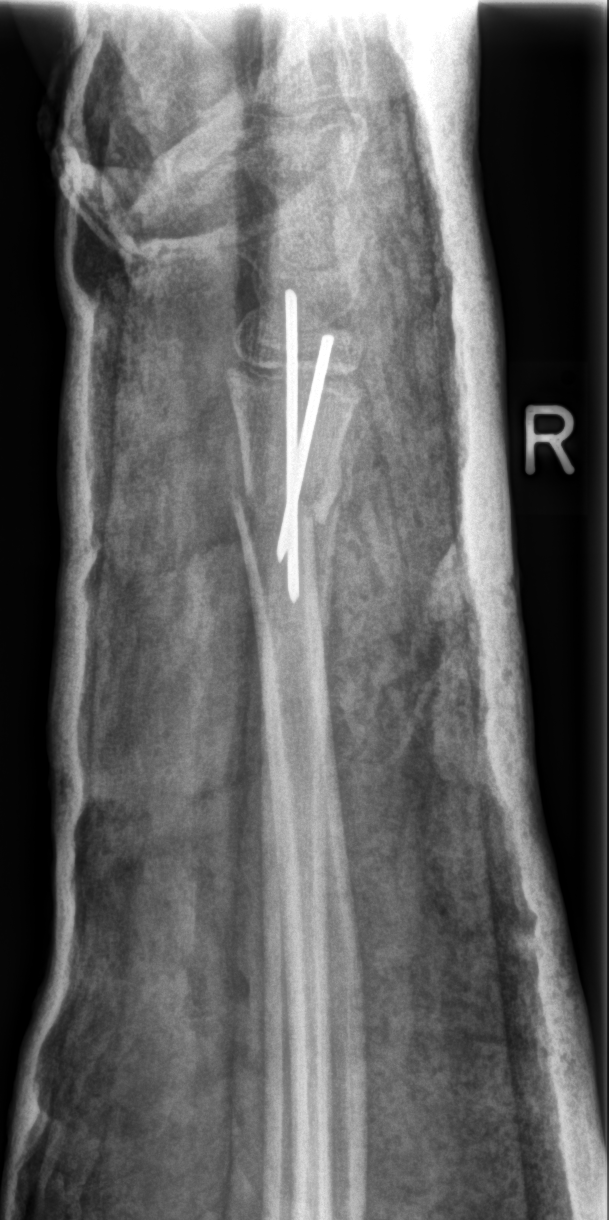

Right wrist X-ray; lat view; cast present; acquired on Siemens —
Findings: Fracture classified AO/OTA 23-M/3.1. Metallic implant: [272, 286, 321, 597]. Bone fracture — [227, 473, 348, 546].